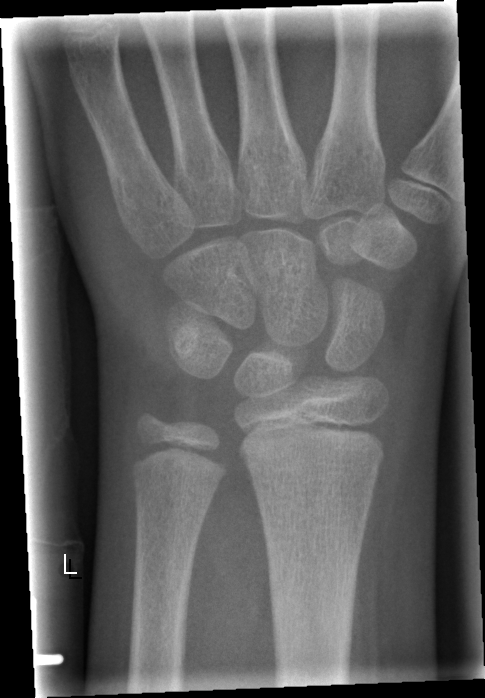
PA/AP projection; L wrist plain film; presentation radiograph —
Bone fracture = none labeled